Right wrist XR, lateral projection, pediatric patient (male, age 13.9):

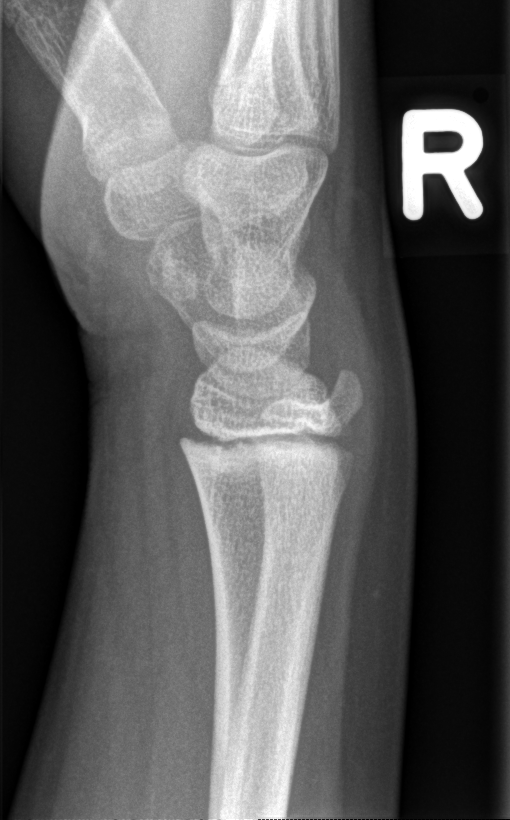
No fracture bounding box.